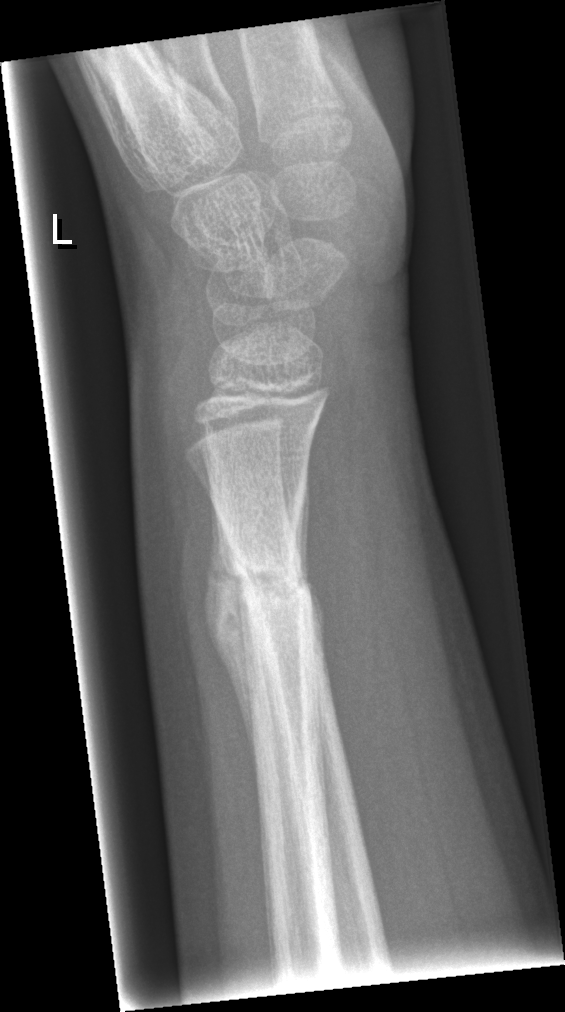
Lat; L wrist plain film; boy, 9.6 yo
Pixel coordinates, top-left origin, xyxy.
Fx: bbox(216, 535, 319, 617).
Periosteal new bone — bbox(203, 470, 259, 794) bbox(295, 468, 329, 672).